PA projection; right wrist pediatric wrist radiograph; age 9.6 y, male; 83.8 mm image width.
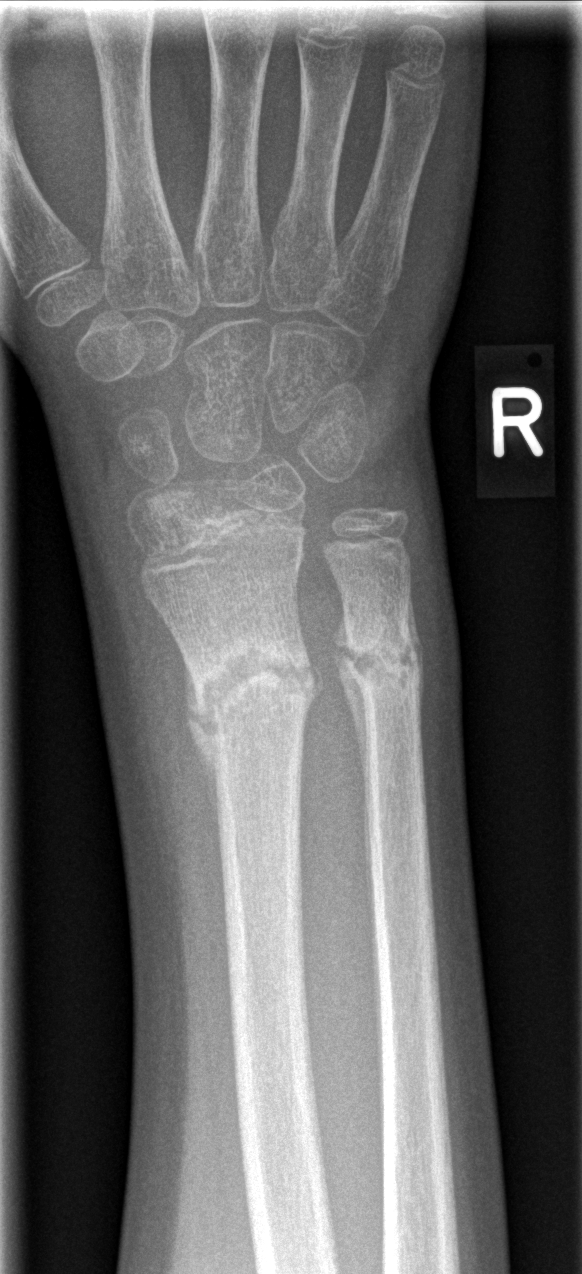

fracture: bbox(187, 639, 319, 733) bbox(341, 620, 422, 692)
ao: 23-M/3.1
osteopenia: present
periostealreaction: 4 @ bbox(331, 614, 367, 808) bbox(185, 657, 218, 792) bbox(405, 589, 424, 711) bbox(306, 659, 326, 704)